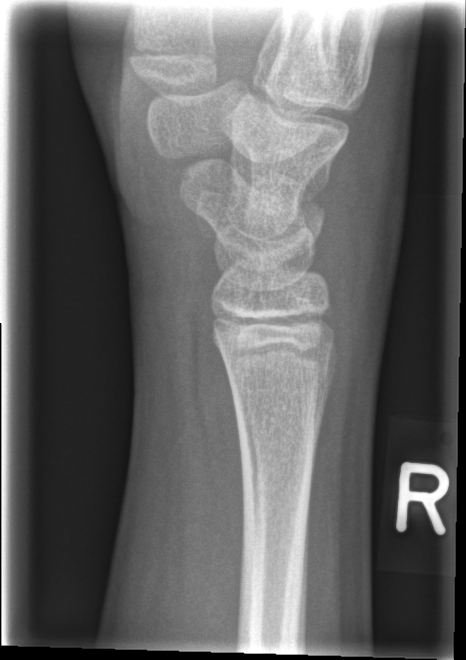

Right pediatric wrist radiograph; lateral view —
No fracture bounding box.